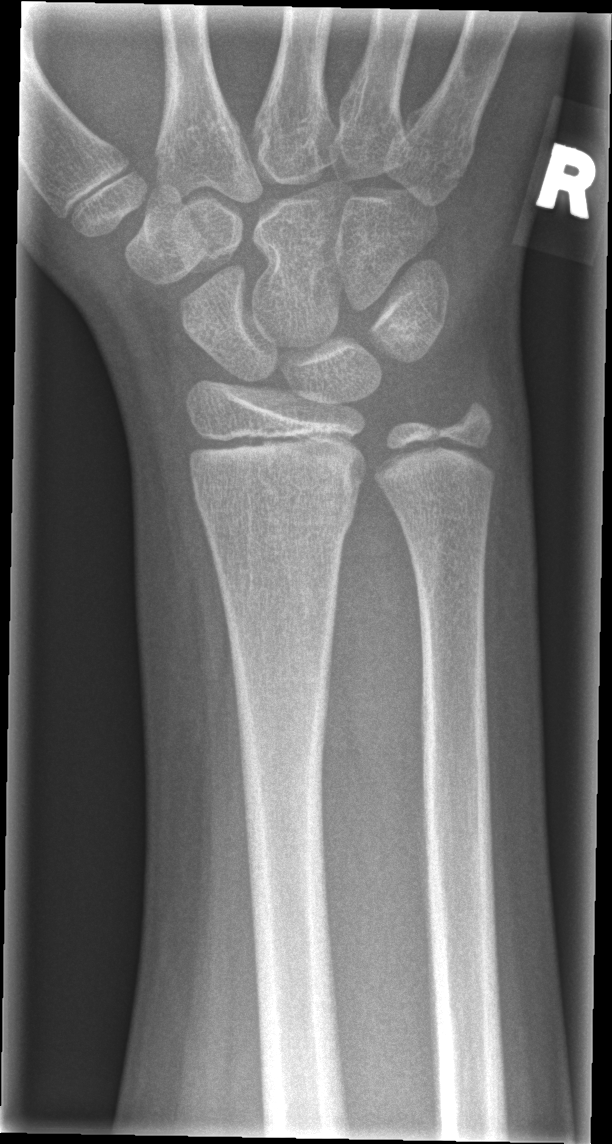

Posteroanterior, Rt wrist XR, pediatric patient (male, age 11.1) —
FINDINGS — Fx: 191 479 362 542. AO code 23r-M/2.1.